AP view | left wrist pediatric wrist radiograph | boy, 15.8 yo

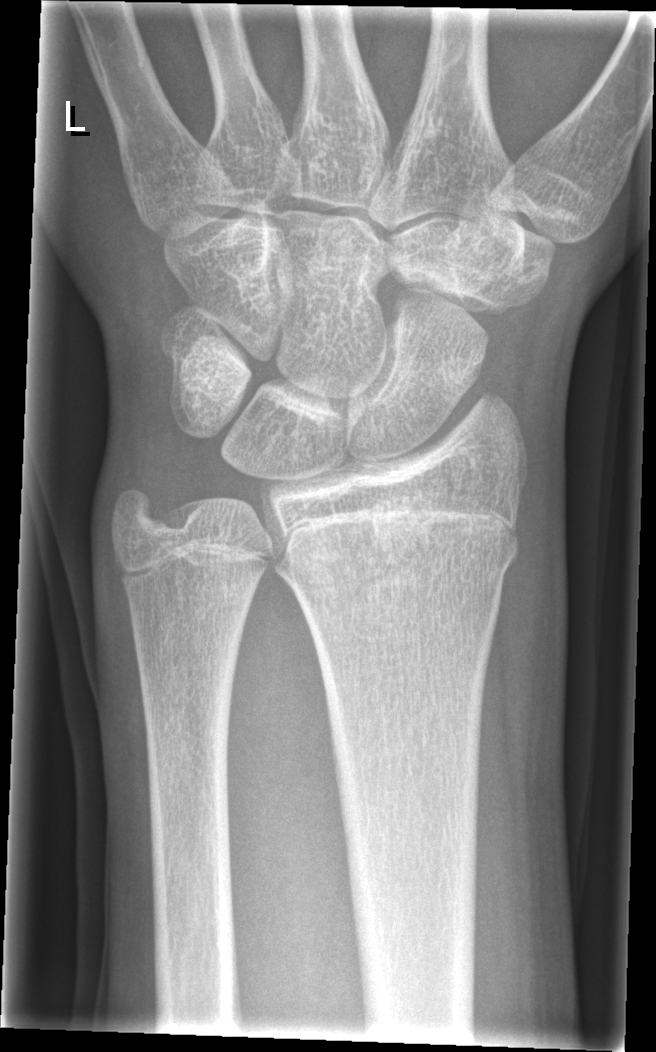
Findings: (bounding boxes in image-pixel xyxy) AO code 23r-M/2.1. One bone fracture at [281, 531, 522, 614].